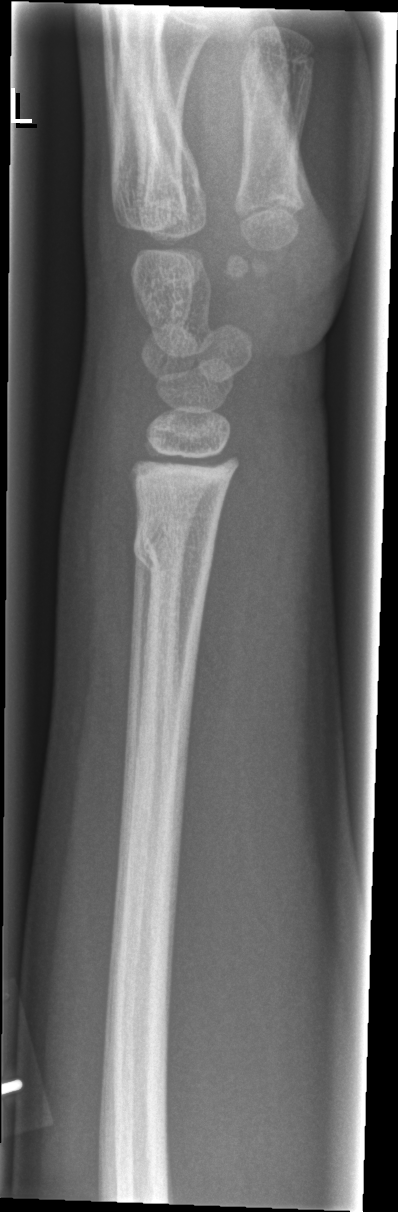

Left wrist XR | lateral | 398 x 1212 px
(pixel coordinates, top-left origin, xyxy)
AO code: 23r-M/2.1
Fracture: [x1=131, y1=520, x2=217, y2=574]
Soft-tissue finding: 1 @ [x1=53, y1=363, x2=145, y2=670]